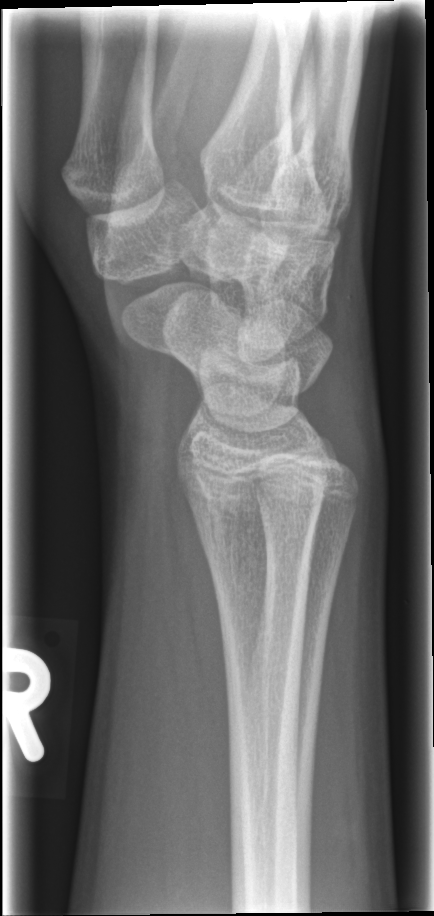 Lateral view | R wrist radiograph | pediatric patient (female, age 14.7) —
No fracture annotation.